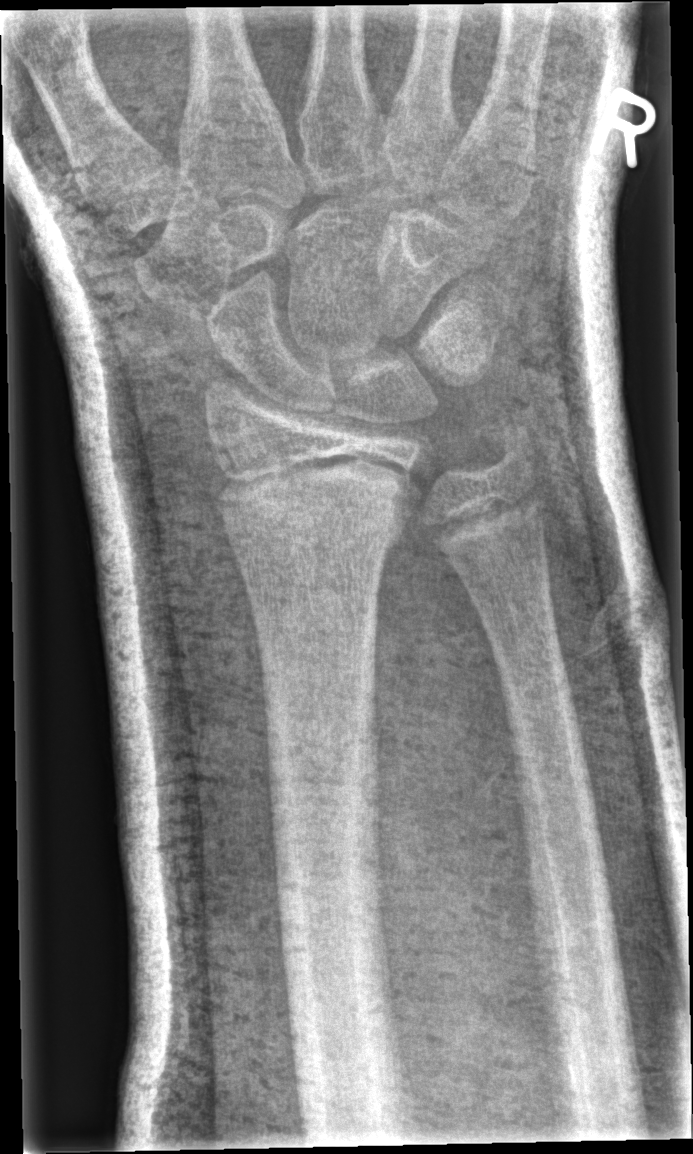

AP projection · Rt plain radiograph of the wrist · age 13.5 y, male · subsequent exam · imaged through cast —
FINDINGS — Fracture present, though not clearly seen in this view.